Lat, L wrist radiograph, pediatric patient (male, age 10.9), initial study:
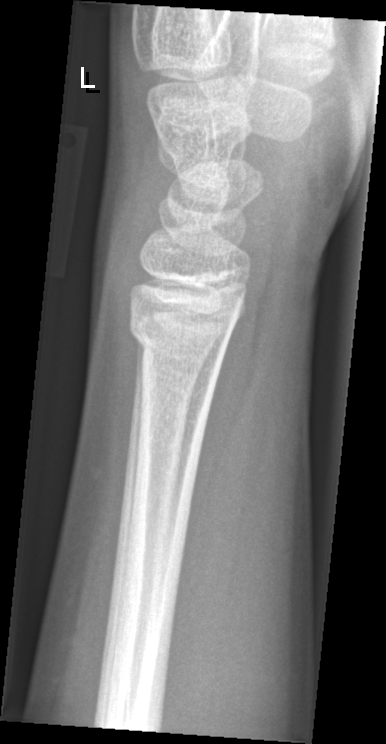

* AO code 23r-M/2.1.
* Bone fracture identified at 127 304 237 367.